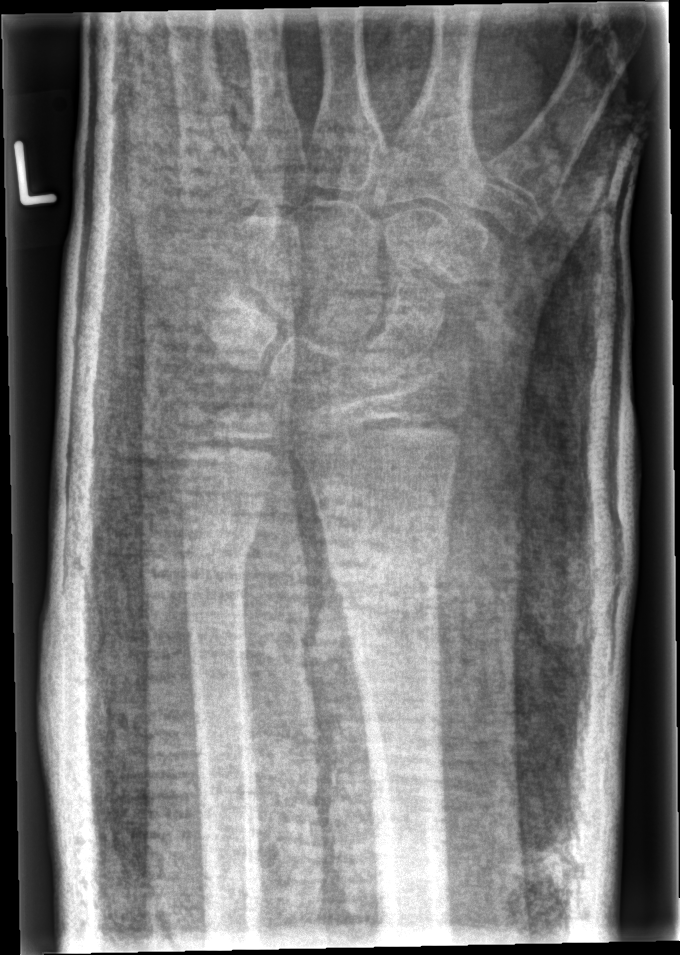

PA/AP view; Lt wrist radiograph.
  fracture: 2 @ 321,516,449,595
  176,513,263,569
  ao: 23-M/2.1